Lateral projection | L plain radiograph of the wrist | pediatric patient (male, age 14) | follow-up study.
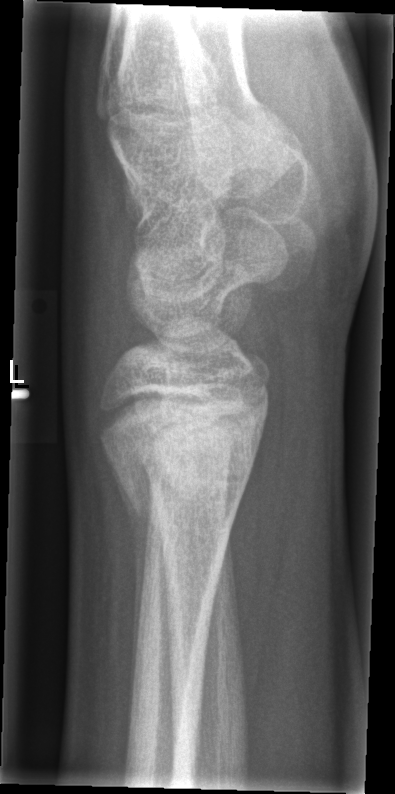
Fx: (left=95, top=382, right=268, bottom=520). Periosteal reaction: (left=102, top=443, right=151, bottom=742). Osteopenia.